Left wrist radiograph, posteroanterior projection, initial study, 566 by 986 pixels.
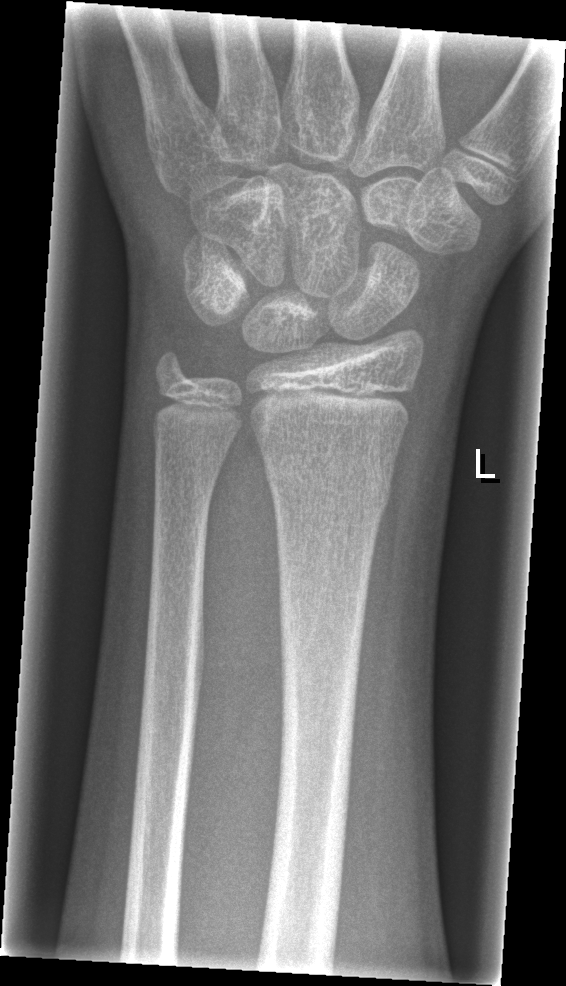

Findings: (bounding boxes in image-pixel xyxy) AO code 23r-M/2.1. One fracture at [261, 445, 396, 517].